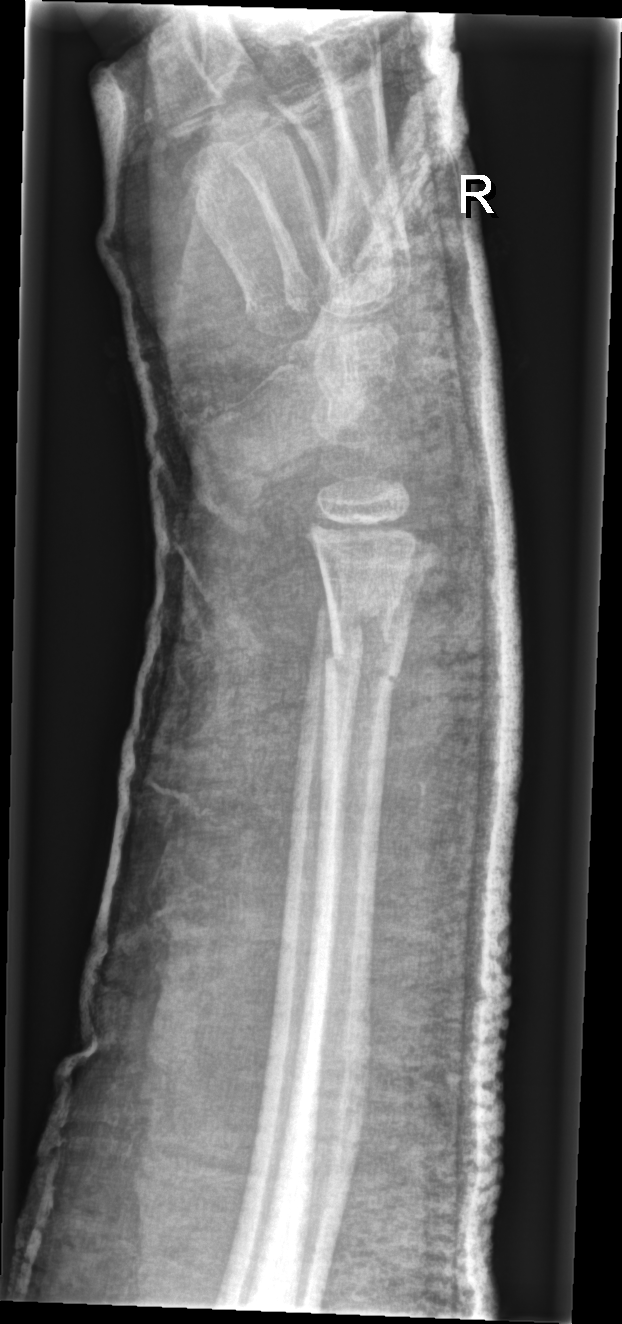
Lat; right plain radiograph of the wrist; 622x1324 —
FINDINGS — (pixel coordinates, top-left origin, xyxy) Fx identified at 311,590,413,702. AO code 23-M/3.1.